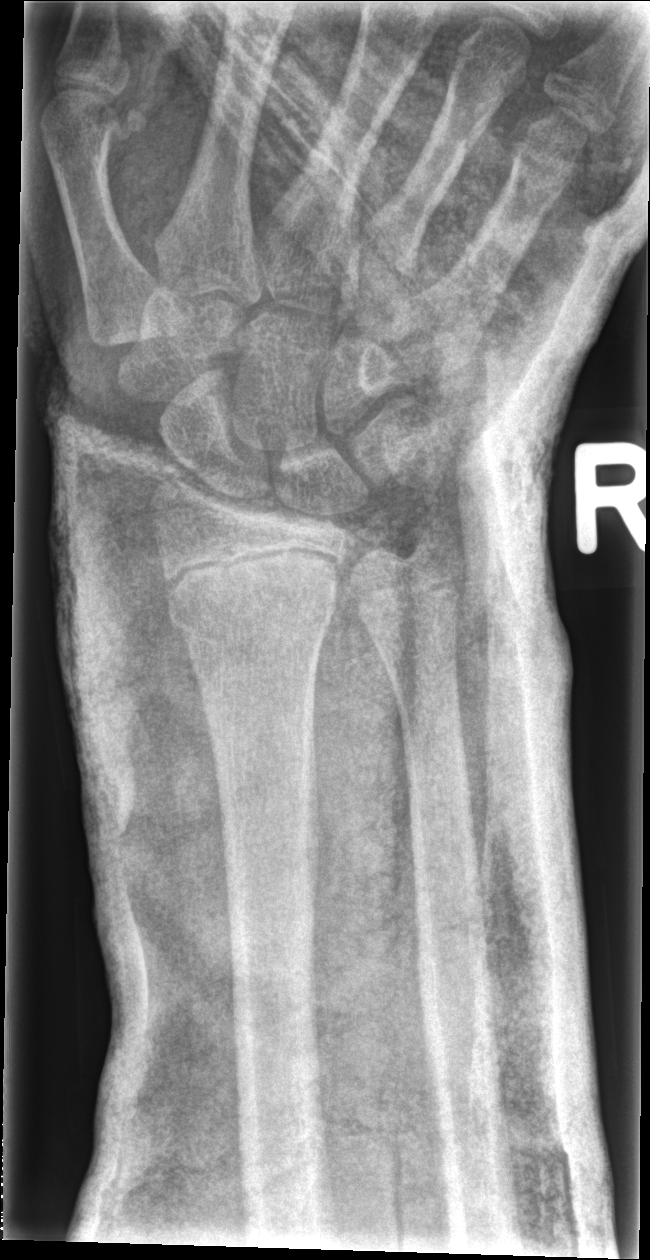
PA/AP | right wrist plain radiograph of the wrist | 10.7-year-old female | cast present | 650x1260 —
Fx — <164,573>-<338,651>.